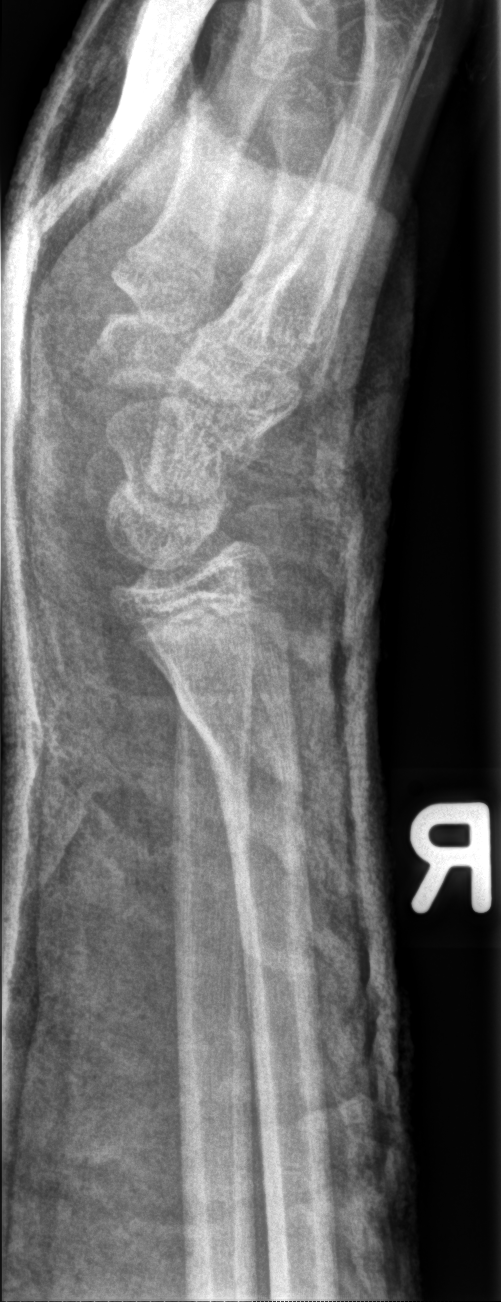
Lat, Rt wrist XR, imaged through cast
(bounding boxes in image-pixel xyxy)
bone fracture: [169, 672, 301, 778]